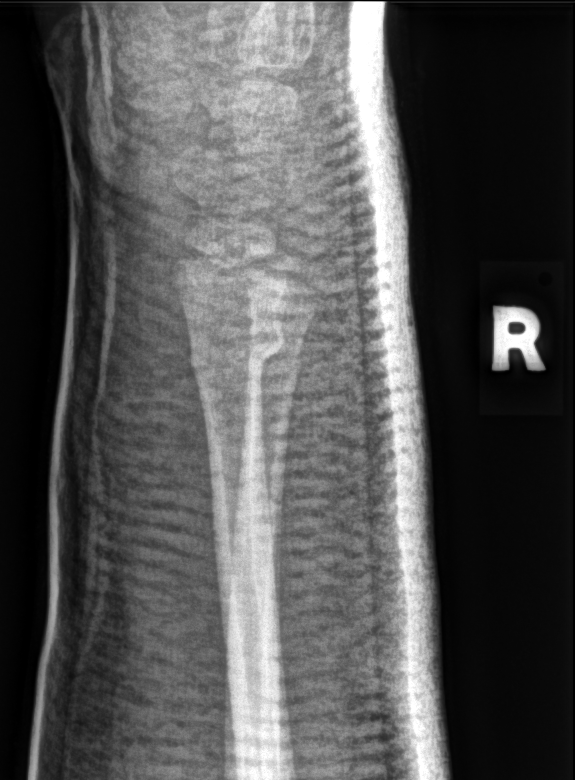
Lat | R wrist X-ray | Siemens | image size 575x780 —
Coordinates are [x1, y1, x2, y2] in image pixels. Bone fracture identified at 184,320,286,387.